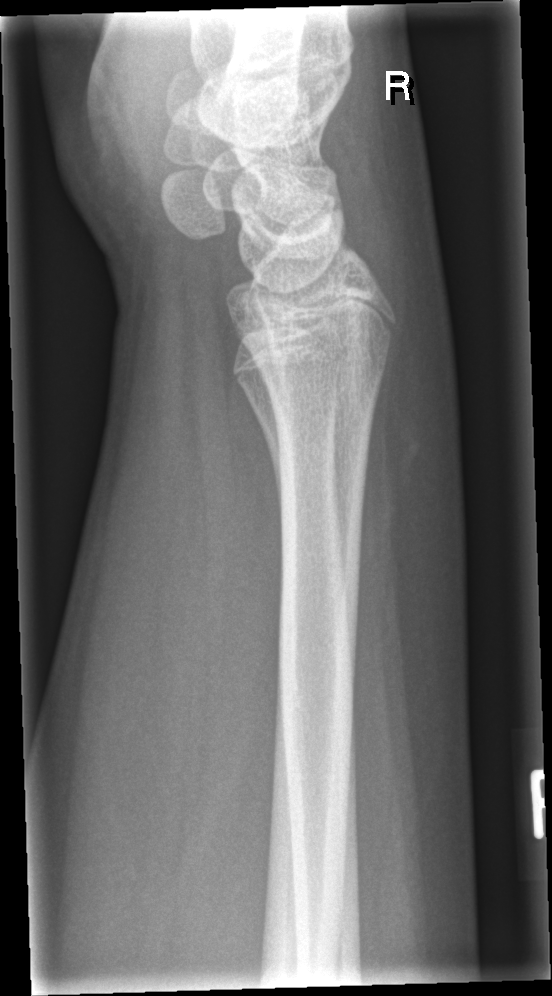 R wrist plain film · lat view · 12.8y F · 79.5 mm image width · image size 552x996:
Fracture = none labeled